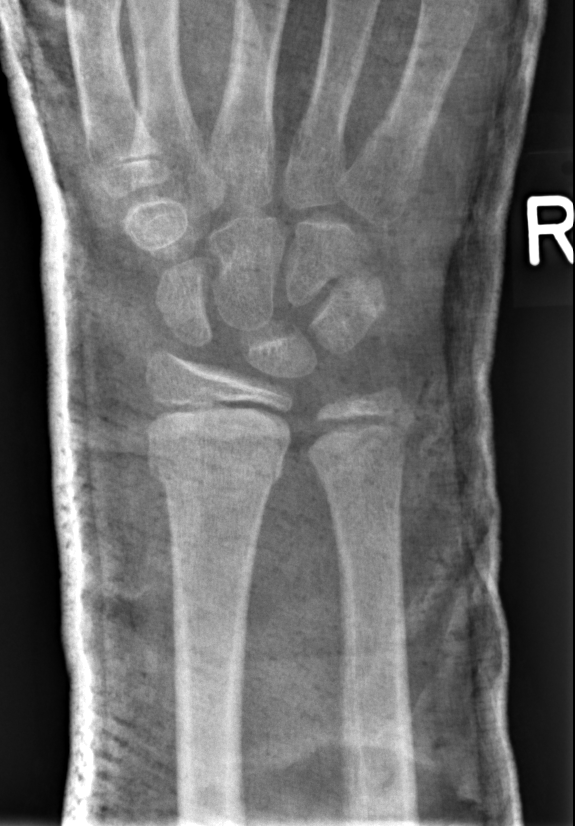 Posteroanterior projection · right wrist XR · cast present:
Fracture: (left=145, top=438, right=288, bottom=494)